Right wrist XR | posteroanterior projection | 15.1-year-old boy | subsequent exam:

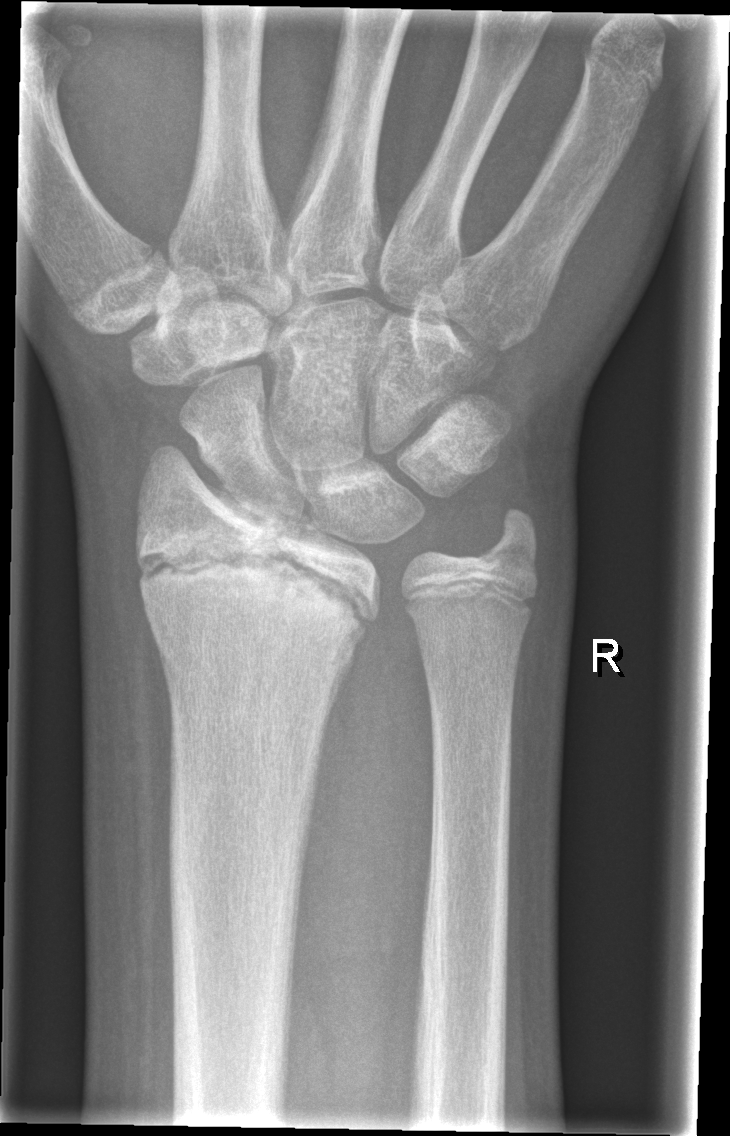

Bounding boxes in image-pixel xyxy. AO/OTA classification: 23r-E/4.1; 23u-E/7. Fx identified at 129,486,385,641
  473,528,544,589.